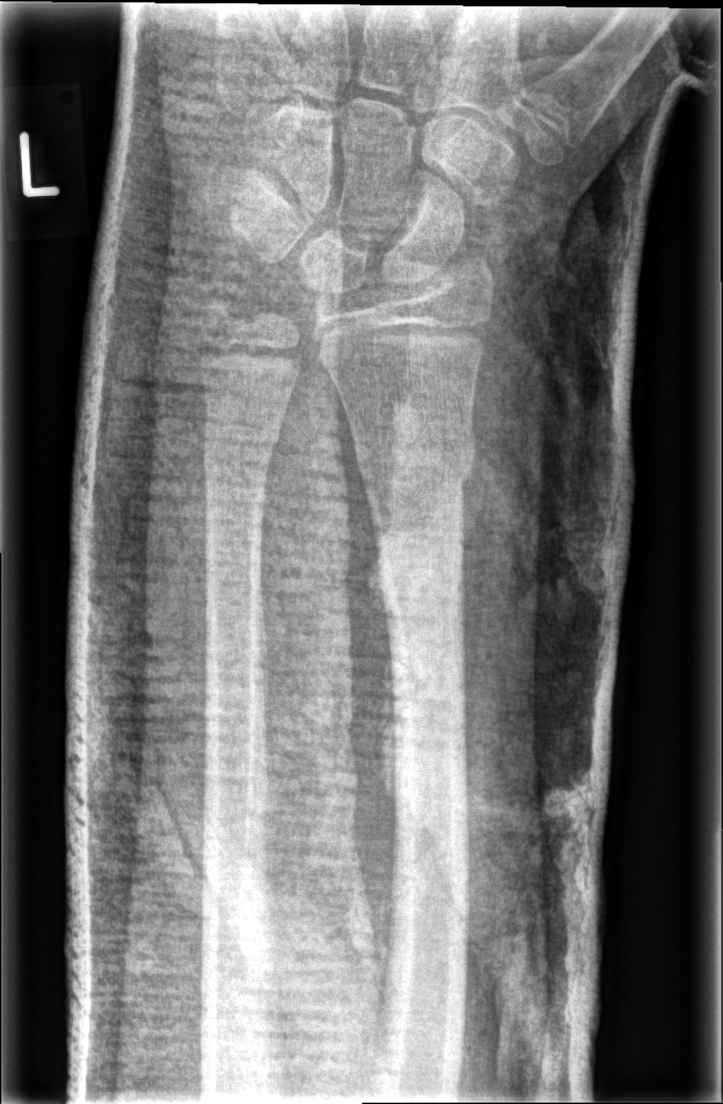

Posteroanterior projection | left wrist radiograph | girl, 11.2 yo | acquired on Siemens:
Two bone fractures at bbox(351, 426, 481, 493), bbox(200, 397, 285, 459).